L plain radiograph of the wrist, AP, follow-up, in cast —
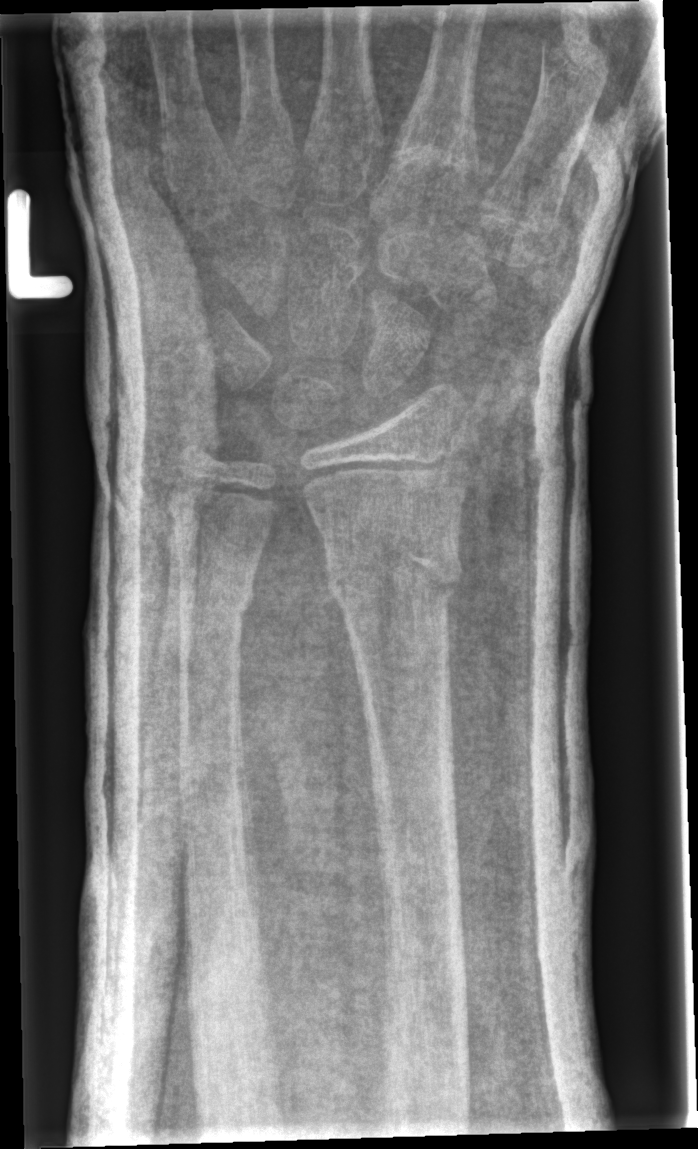 Fx = 2 @ [323, 521, 465, 627], [172, 569, 258, 619]
AO/OTA = 23-M/2.1